Left wrist plain film; lat; female, 13.1 yo; Siemens —
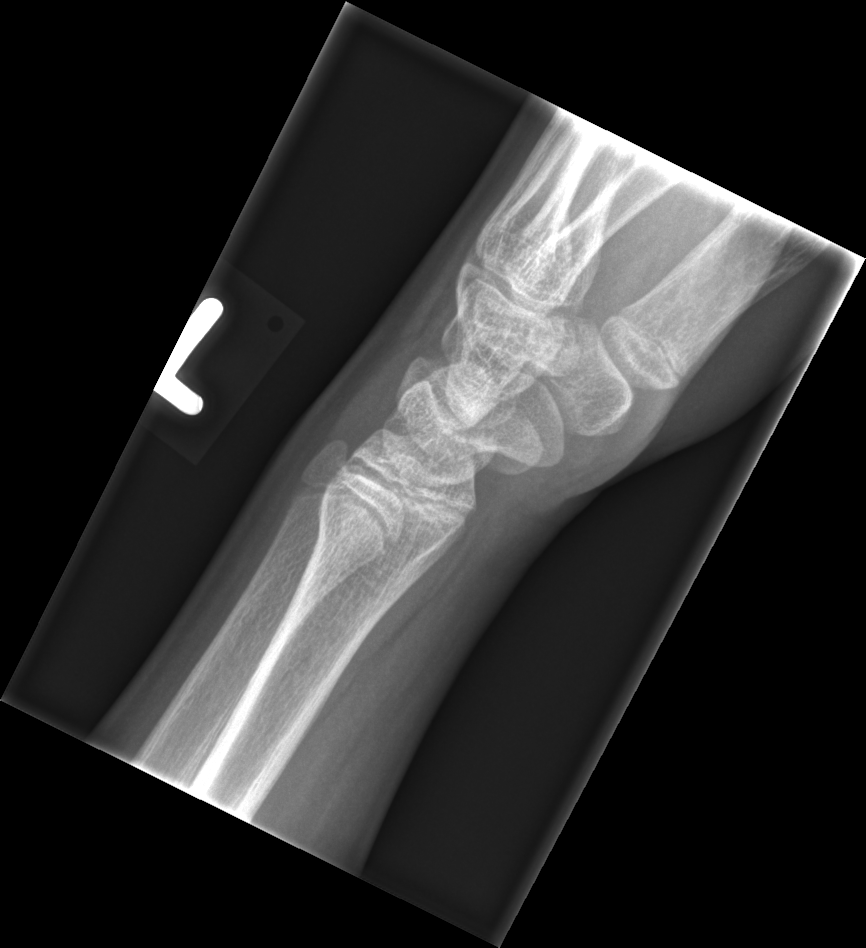 {
  "fracture": "1 @ (309, 485, 426, 597)",
  "ao": "23r-M/2.1"
}